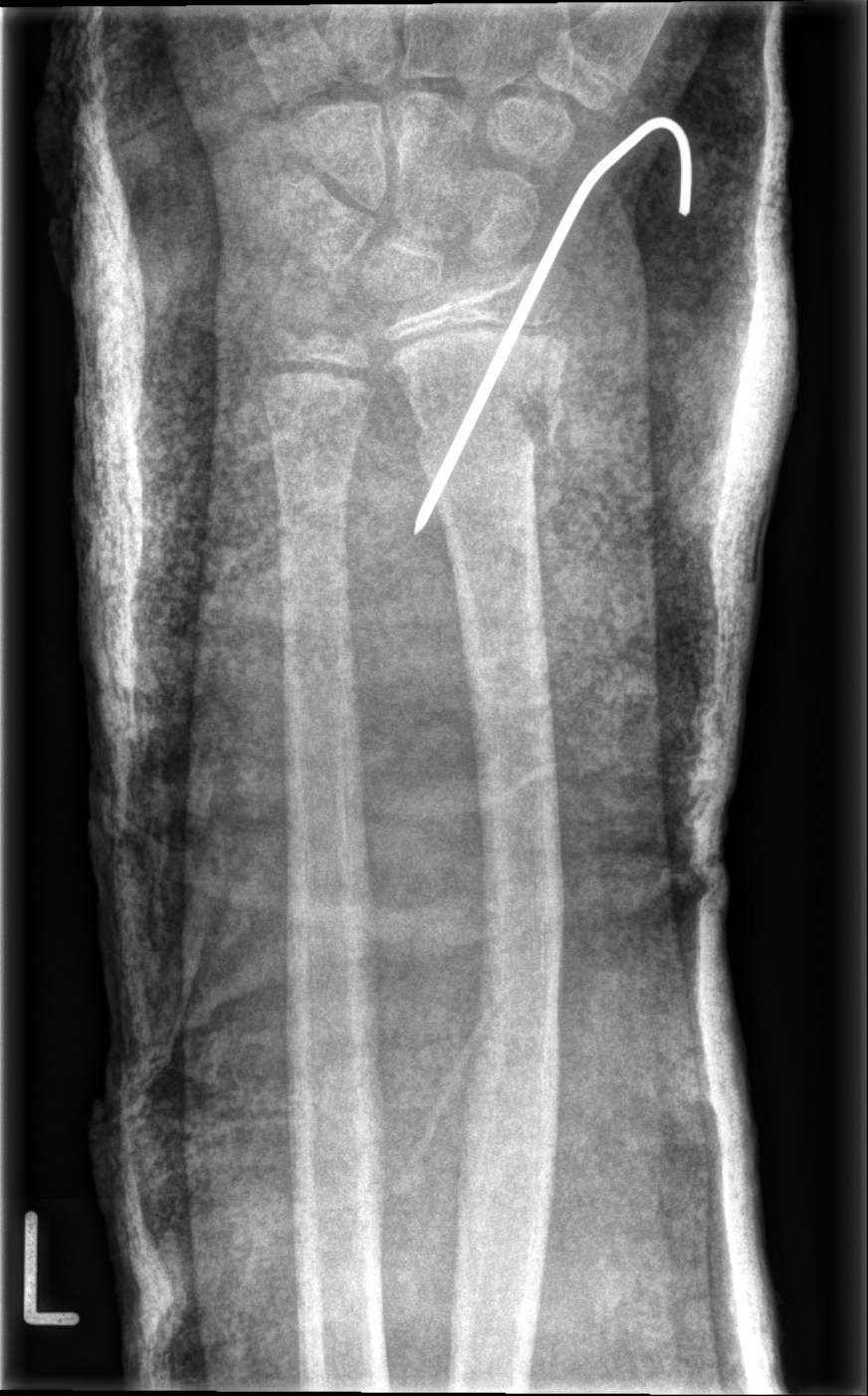

Lt wrist X-ray | PA/AP | age 10.5 y, male | in cast.
Bone fracture — (left=393, top=332, right=576, bottom=469).
Metallic hardware: (left=411, top=112, right=698, bottom=539).